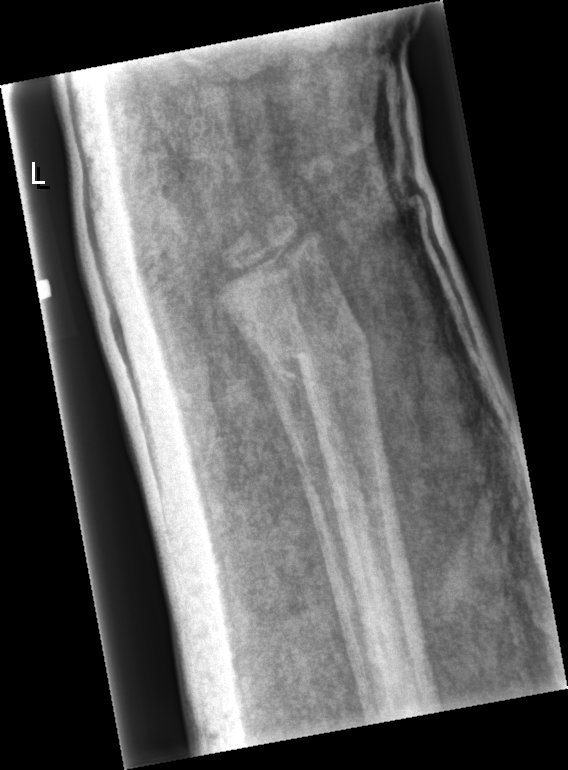
Lt wrist radiograph, lateral projection, 7.4y F, 568 by 770 pixels —
Pixel coordinates, top-left origin, xyxy.
Fracture: (254, 314, 379, 395).